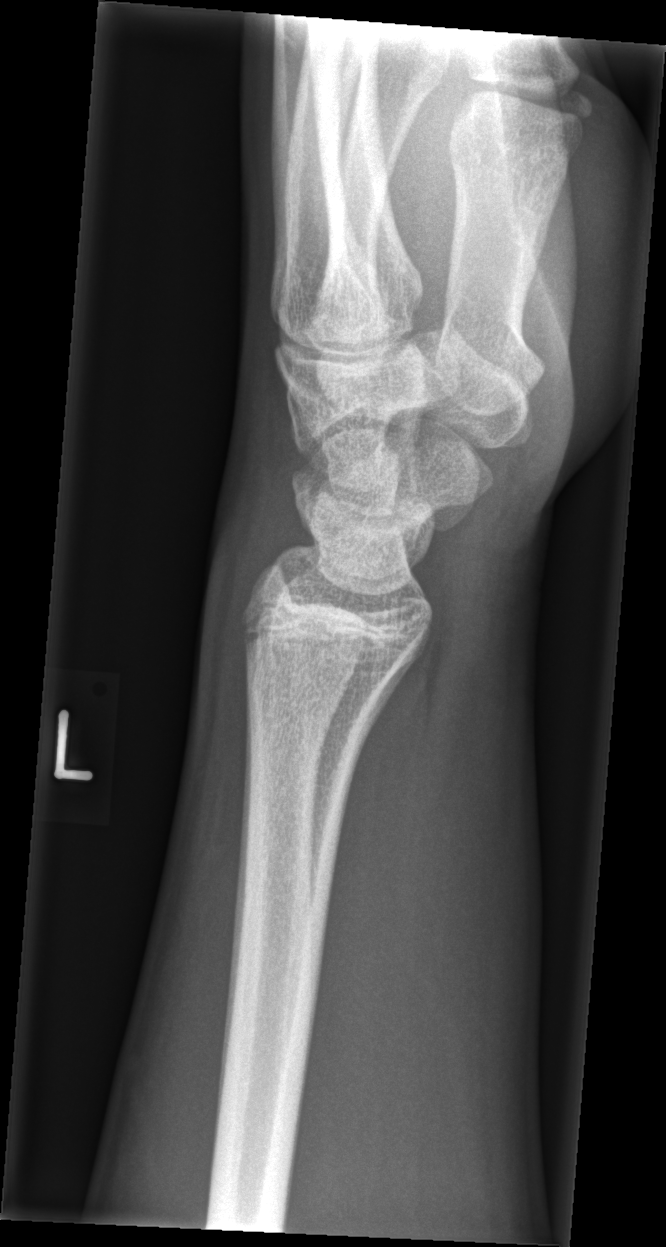 L pediatric wrist radiograph; lateral; 17.5y M; index exam:
Fx: none.